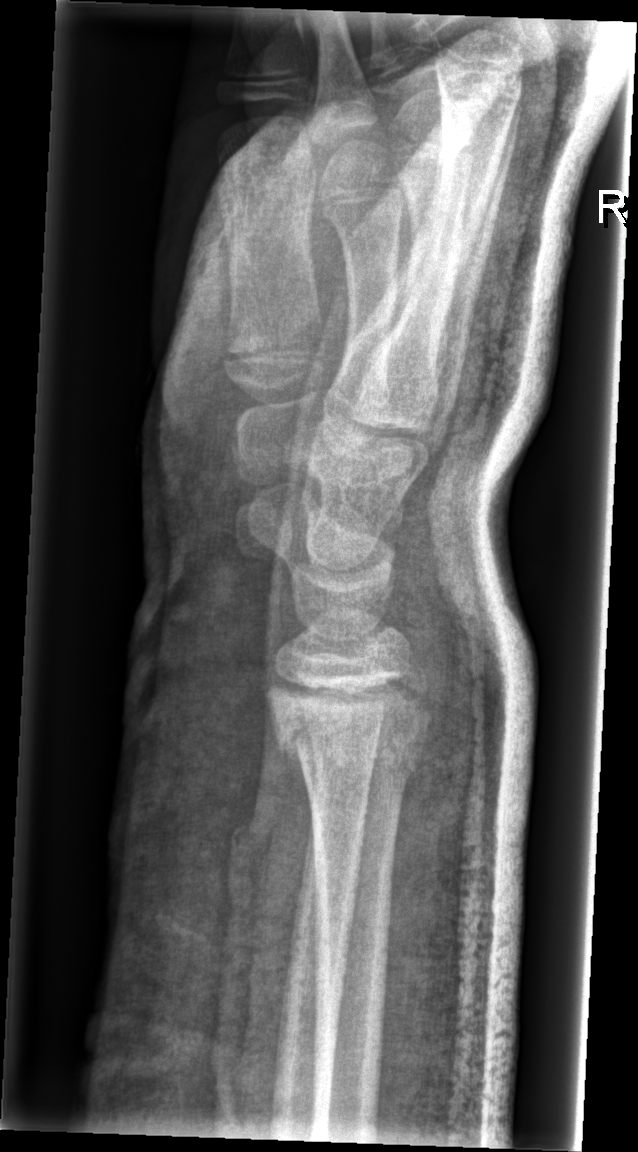

Lat view, R wrist XR, cast present, image 91.9 mm wide, 638x1152 —
• Pixel coordinates, top-left origin, xyxy.
• Fx identified at [266, 680, 435, 793].